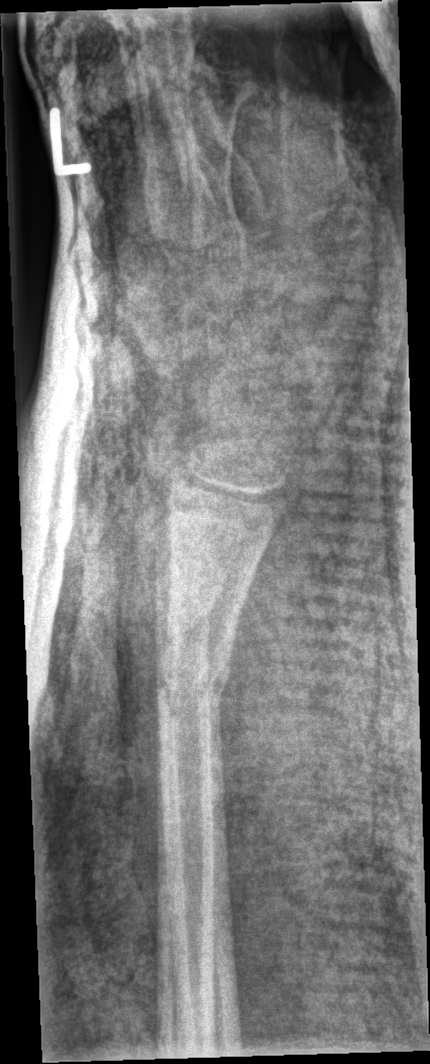
L wrist X-ray, lat projection, age 7.9 y, boy, imaged through cast:
Coordinates are [x1, y1, x2, y2] in image pixels. Two bone fractures at <148,575>-<227,653>; <152,650>-<234,719>.